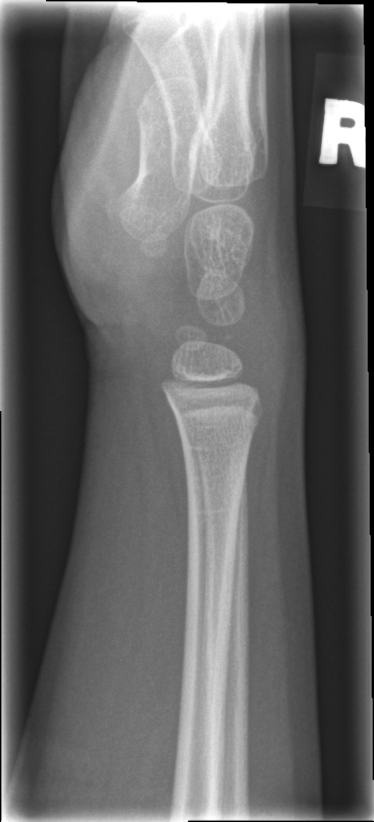
Rt wrist X-ray | lateral projection | pediatric patient (female, age 6) | presentation radiograph | Siemens | 374x822:
Fracture = none labeled